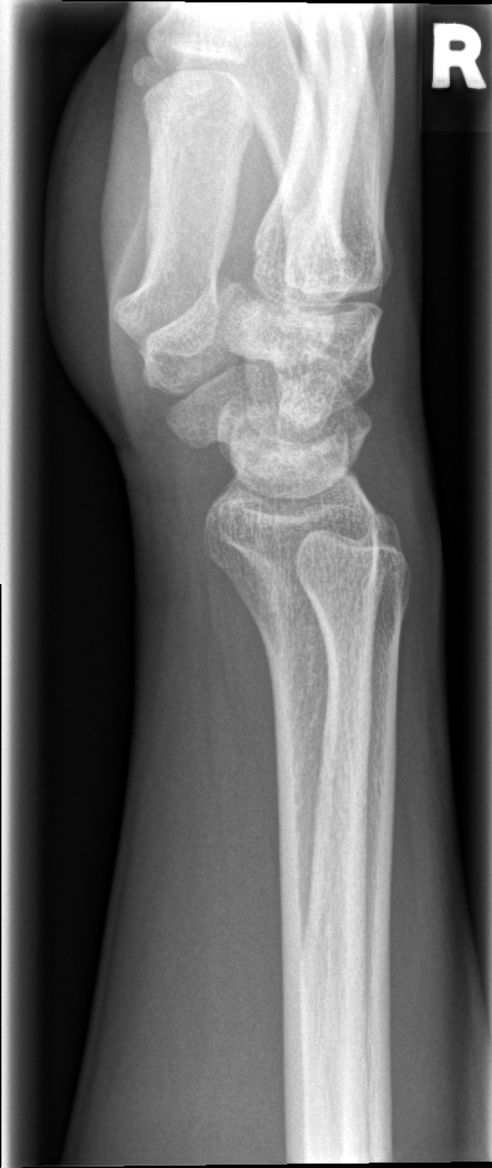 Right wrist X-ray | lat view | 17.6-year-old boy —
FINDINGS — Fracture: present but not clearly seen in this view.